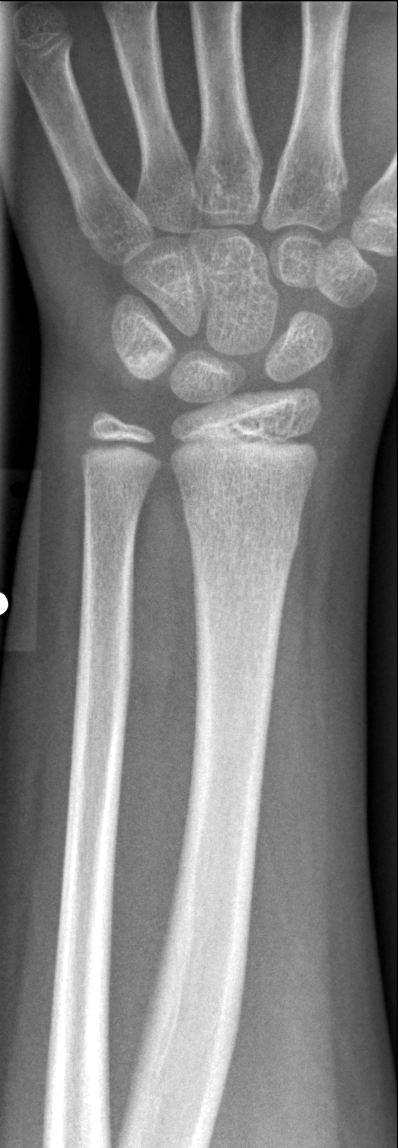

Frontal projection · L wrist plain film · age 9.1 y, girl · image size 398x1148 —
AO/OTA classification: 23r-M/2.1.
One Fx at [182, 506, 301, 563].